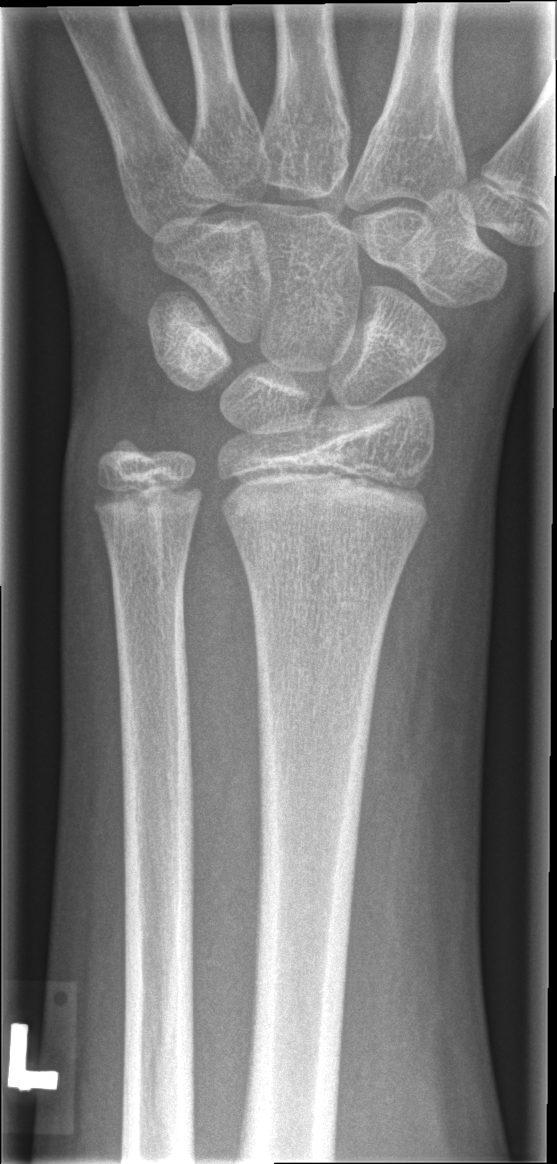
Frontal, L wrist radiograph, index exam —
FINDINGS — Fx present but not clearly seen in this view.